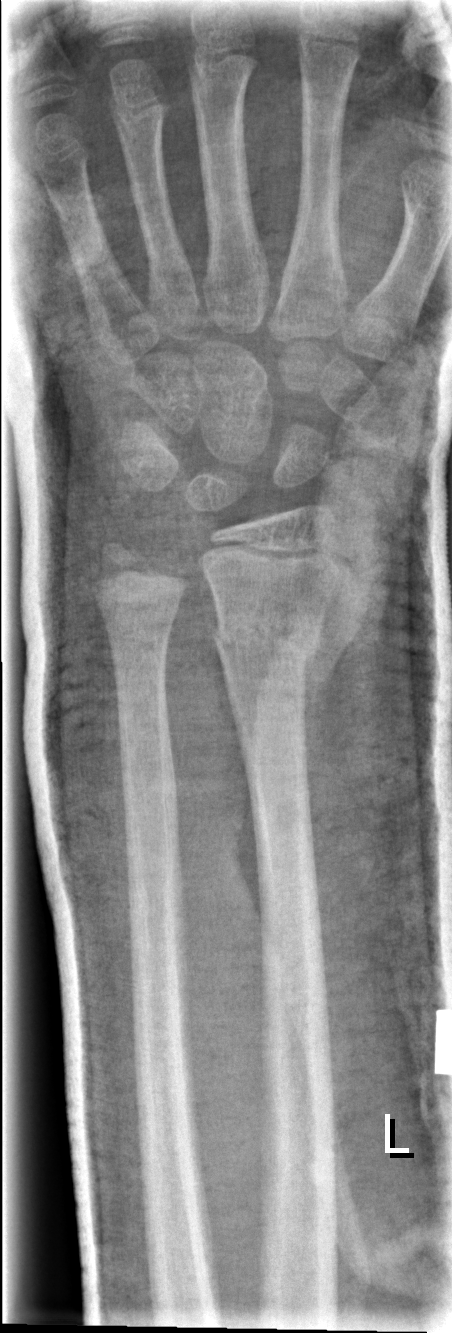

PA projection, left plain radiograph of the wrist, girl, 7.4 yo, subsequent exam:
(coordinates are [x1, y1, x2, y2] in image pixels)
Q: What is the AO/OTA classification?
A: AO code 23r-M/3.1
Q: Fracture present?
A: Bone fracture identified at (204, 607, 325, 680)